Frontal view, L pediatric wrist radiograph.
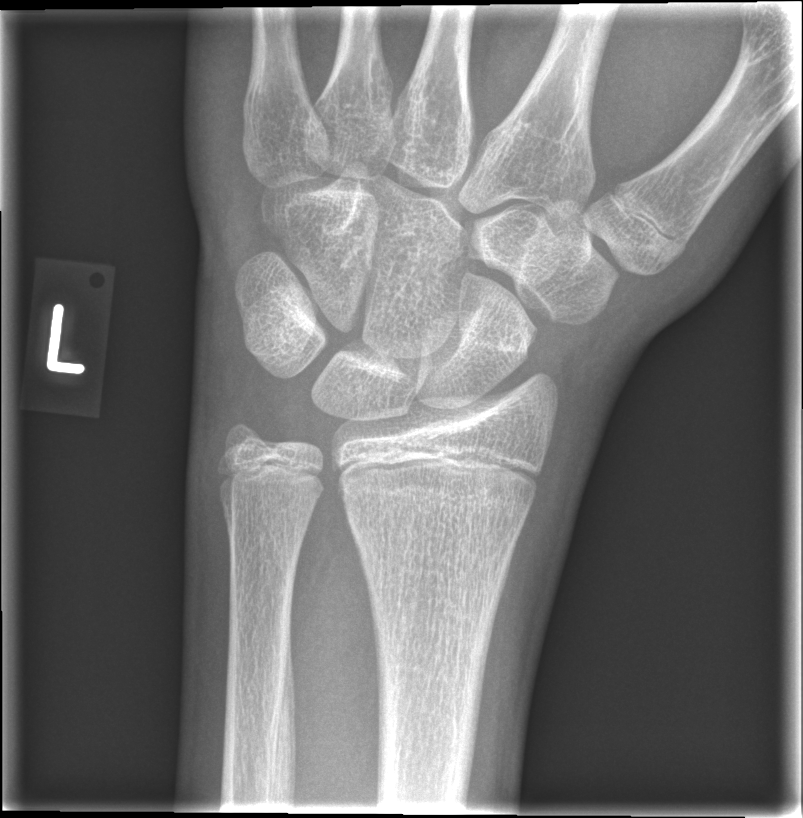 No fracture annotation.